Rt pediatric wrist radiograph; lateral projection; 4.1y M; initial study; acquired on Siemens 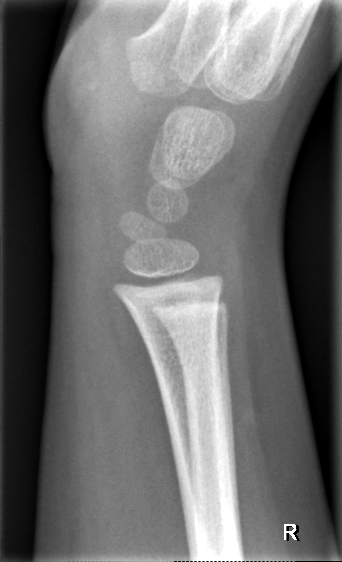 FINDINGS — Fx: none.